Right wrist plain film | frontal view | initial study | detector: Siemens:

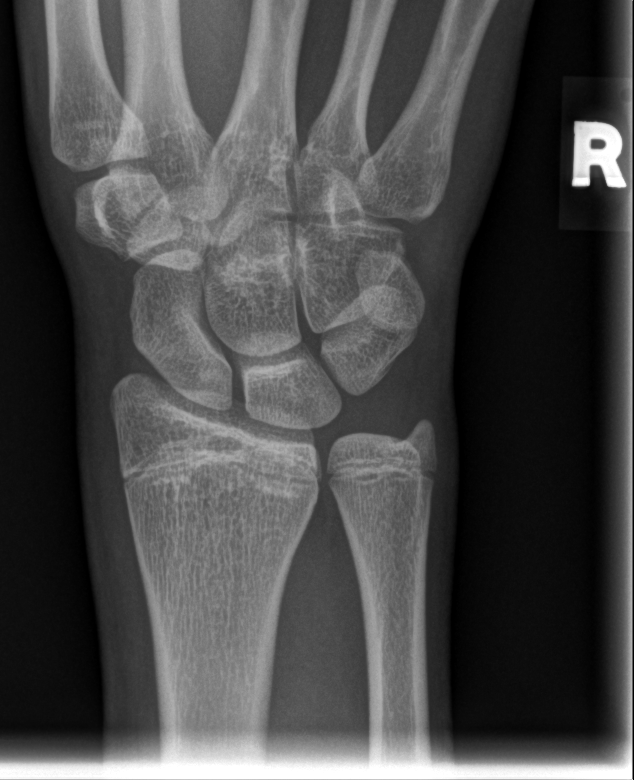

No fracture bounding box.